PA/AP projection · L wrist plain film · 12.4-year-old boy · image width 78.9 mm: 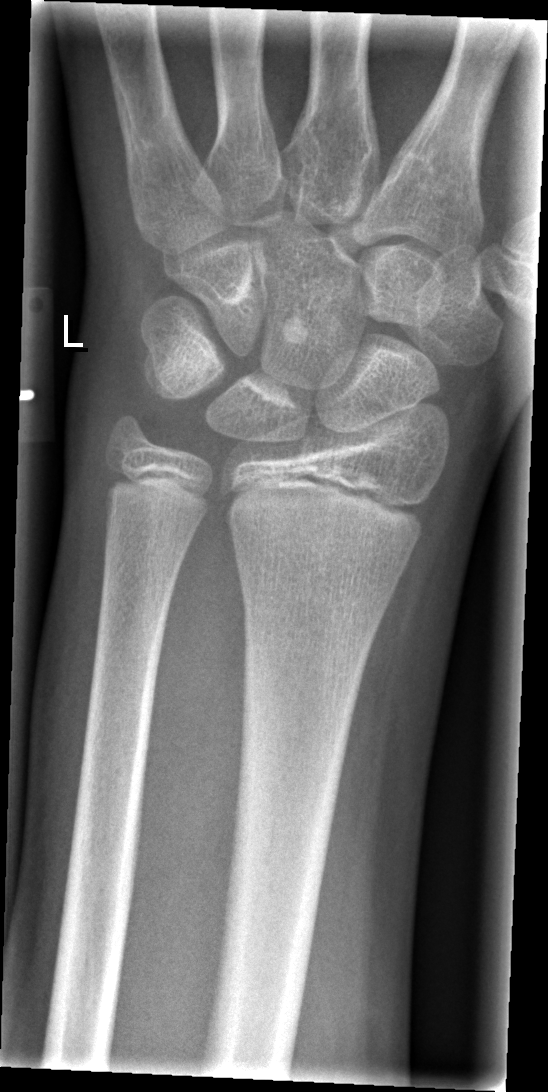
Findings: (bounding boxes in image-pixel xyxy) Fx present but not clearly seen in this view. Fracture classified AO/OTA 23r-M/2.1. Bone lesion: [x1=279, y1=314, x2=309, y2=345].